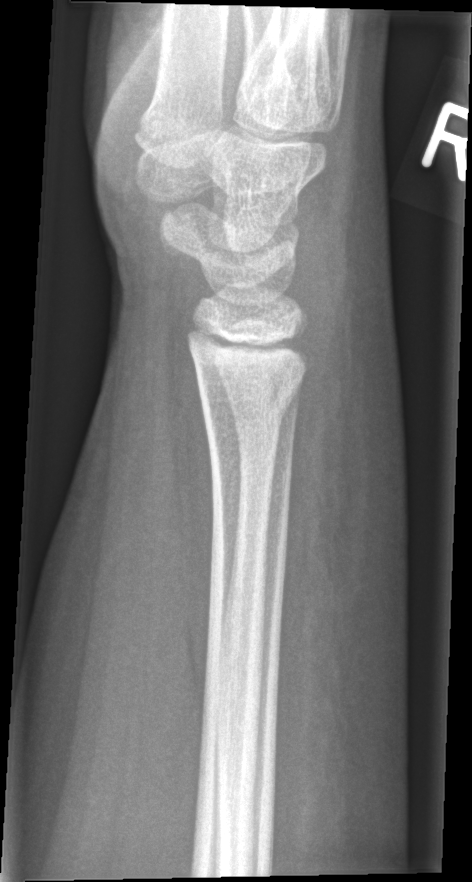

Lateral projection · right plain radiograph of the wrist
• Pixel coordinates, top-left origin, xyxy.
• Soft-tissue swelling: [281, 284, 414, 816].
• Fracture — [196, 352, 311, 437].
• Fracture classified AO/OTA 23r-M/2.1.